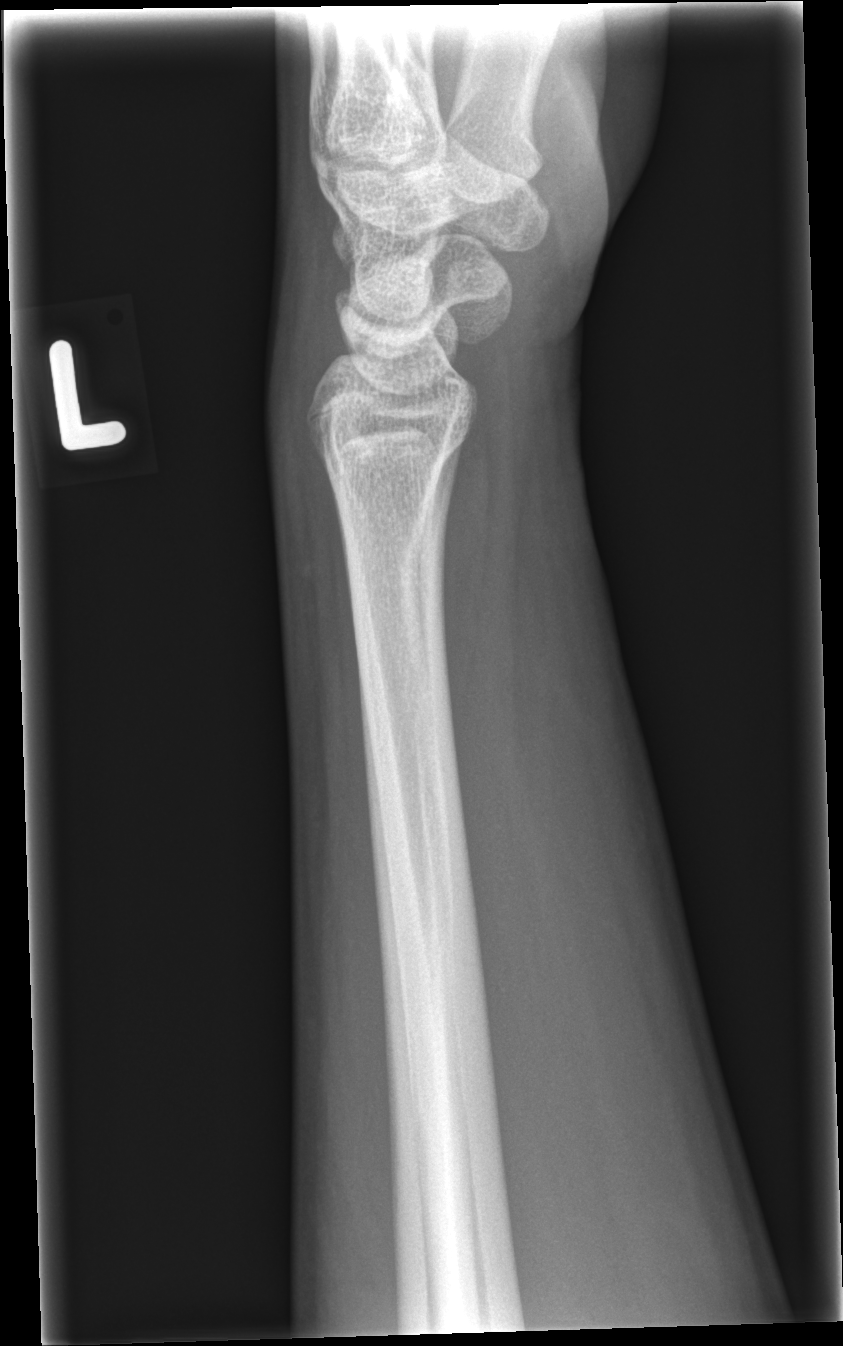

Left wrist plain radiograph of the wrist · lat projection.
Fracture: none labeled.